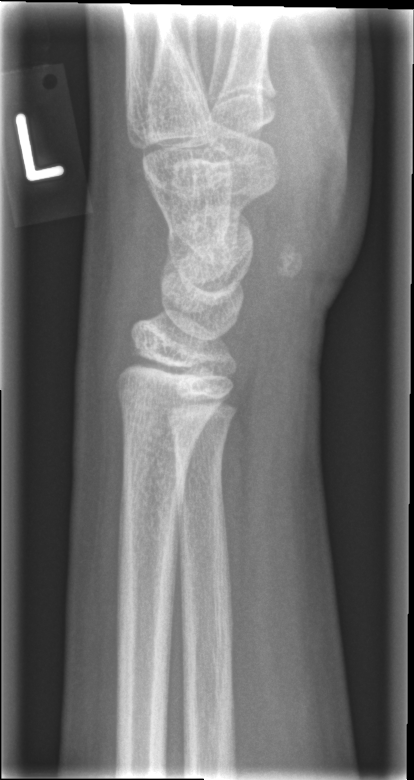
Left wrist pediatric wrist radiograph · lateral projection · pediatric patient (female, age 10.1) · initial study · equivocal findings · 414 x 780 px
No fracture bounding box.